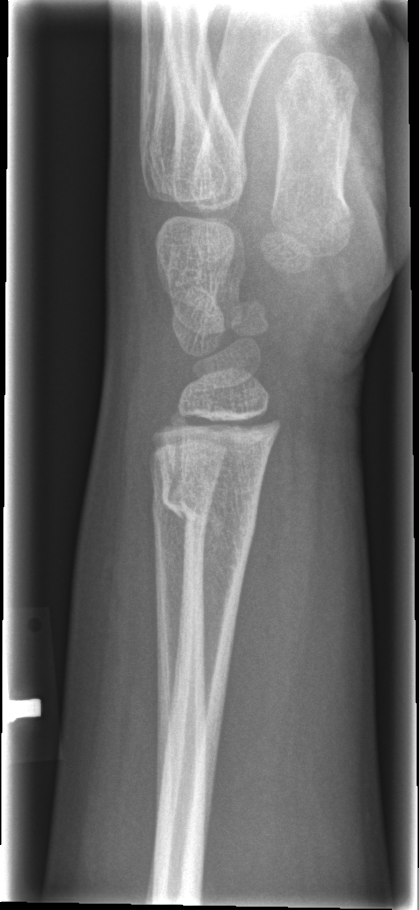
Lat view, left wrist pediatric wrist radiograph, pediatric patient (boy, age 8.9), acquired on Siemens —
* Pixel coordinates, top-left origin, xyxy.
* AO code 23-M/2.1.
* Fx: bbox(159, 477, 263, 545).